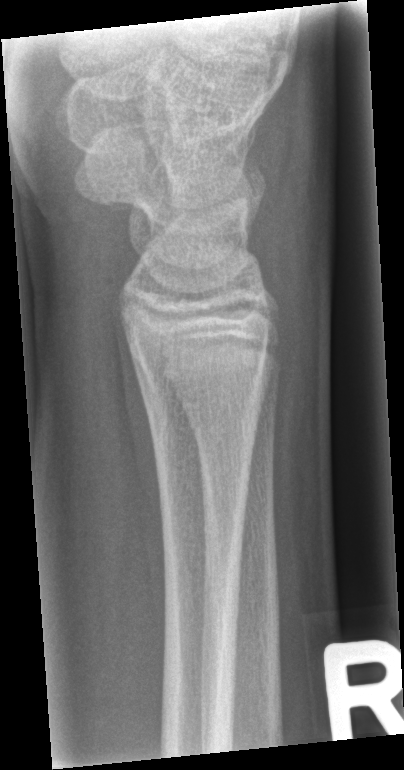

Lat projection · R wrist radiograph · male, 13.4 yo · detector: Siemens · 58.2 mm image width · 404 x 770 px —
AO classification = 72B(c)
Fx = present but not clearly seen in this view